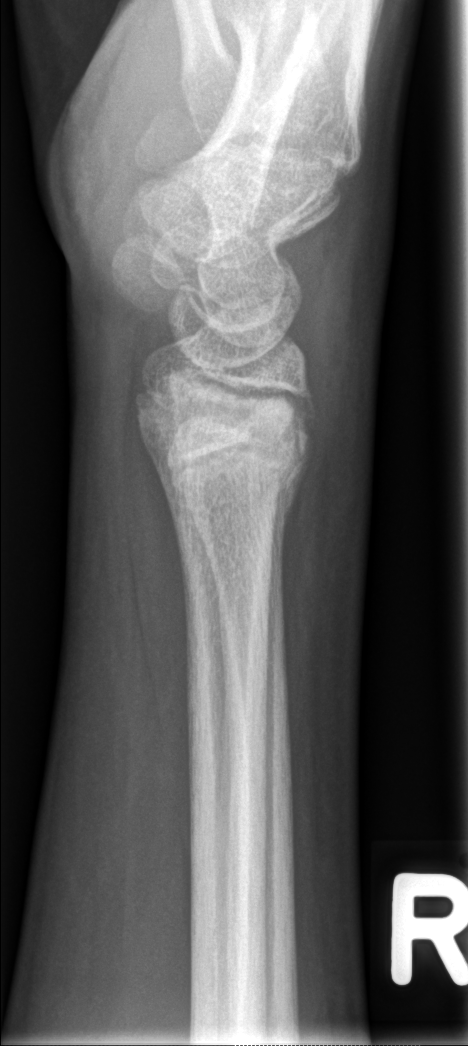 Lat view · R wrist plain film · follow-up
Q: Any fracture seen?
A: Bone fracture identified at (137, 376, 319, 526)